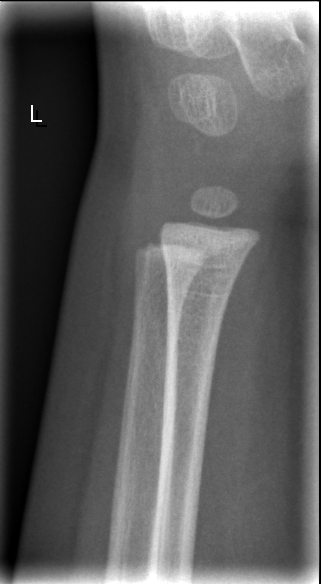
Lateral | Lt wrist plain film
Fx = none labeled